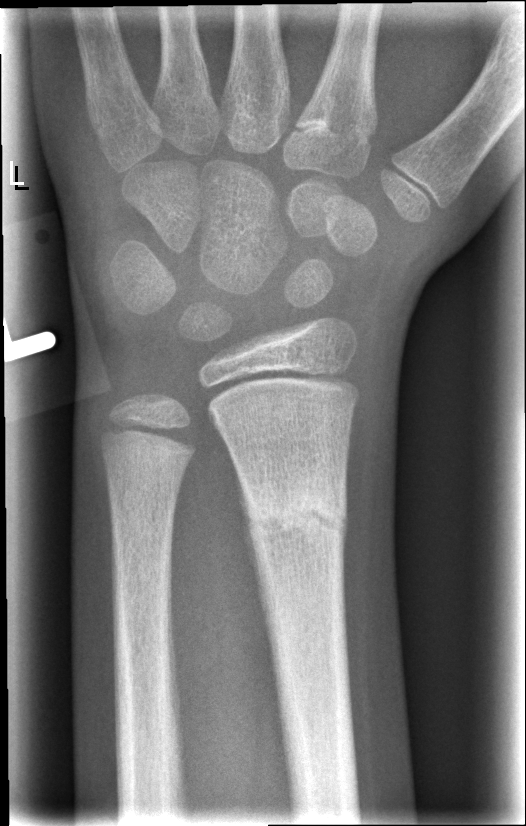 PA · left wrist XR · 10y M · follow-up study · 526x826.
One fracture at (238, 472, 351, 563).